Lat view, left wrist plain film, 13.3-year-old boy, index exam —
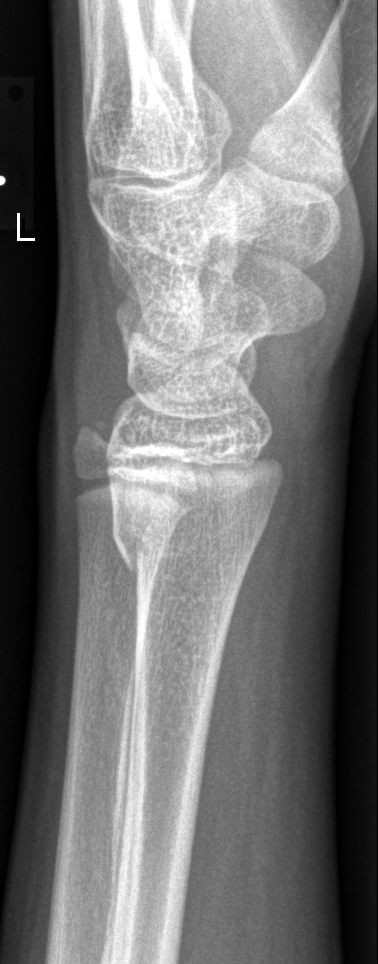

FINDINGS: AO/OTA classification: 23r-M/2.1; 23u-E/7. Two fractures at [x1=106, y1=505, x2=269, y2=586] [x1=67, y1=405, x2=122, y2=465].